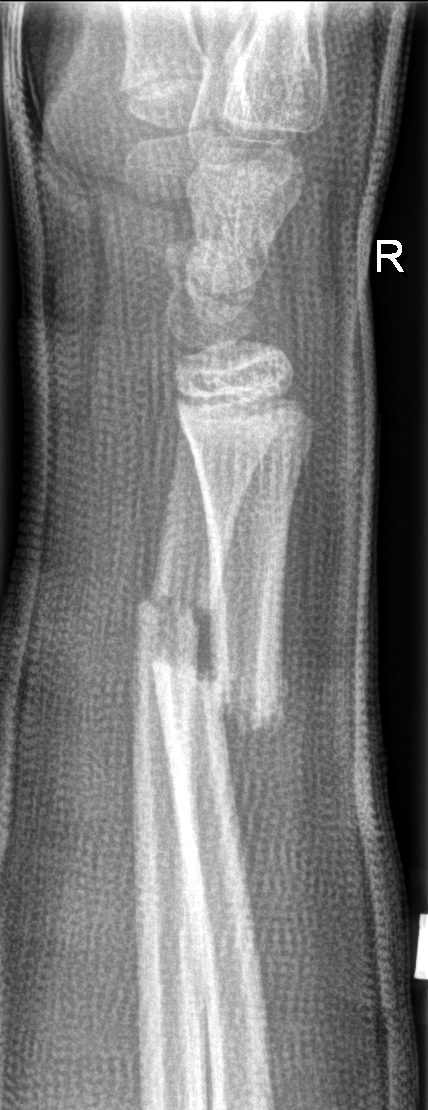
Lat projection | Rt wrist radiograph
FINDINGS — (boxes as x1,y1,x2,y2 (top-left / bottom-right, pixel units)) Fx — [149, 654, 288, 737], [133, 580, 218, 632]. AO/OTA classification: 23-M/3.1; 23u-E/7.